Left wrist plain radiograph of the wrist · PA view · 623 x 1298 px.

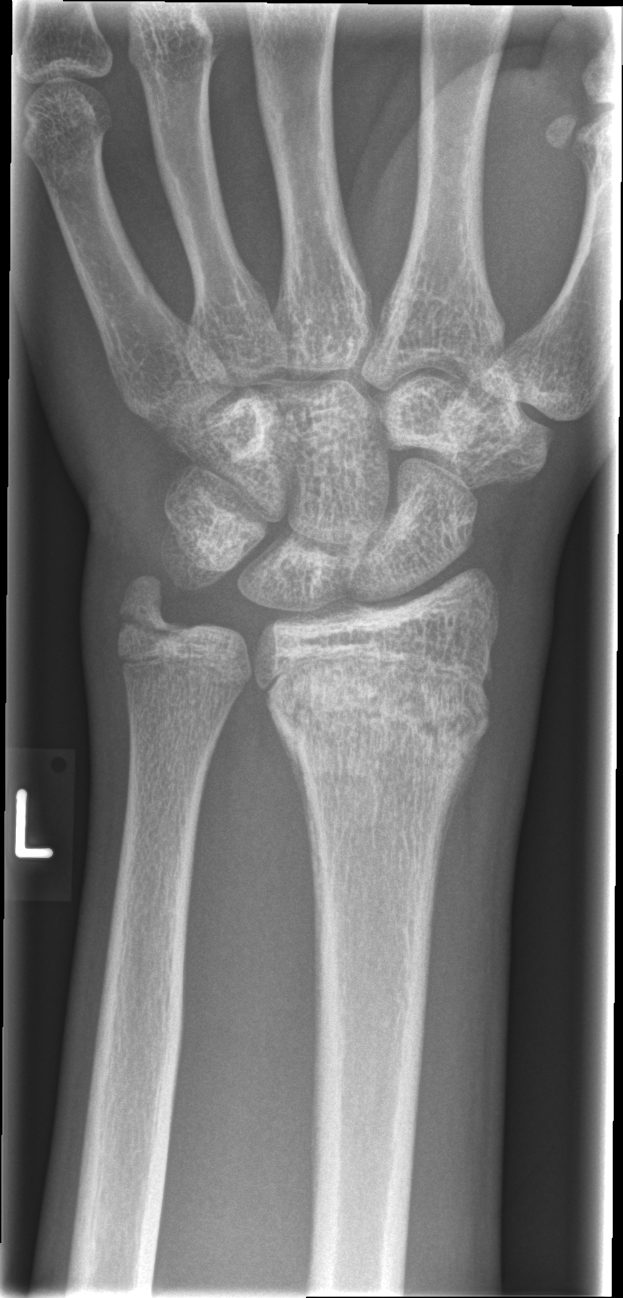
fracture: bbox(255, 646, 496, 786); bbox(114, 568, 188, 642)
periosteal reaction: bbox(432, 737, 484, 909); bbox(275, 727, 312, 876)
AO/OTA: 23r-M/3.1; 23u-E/7